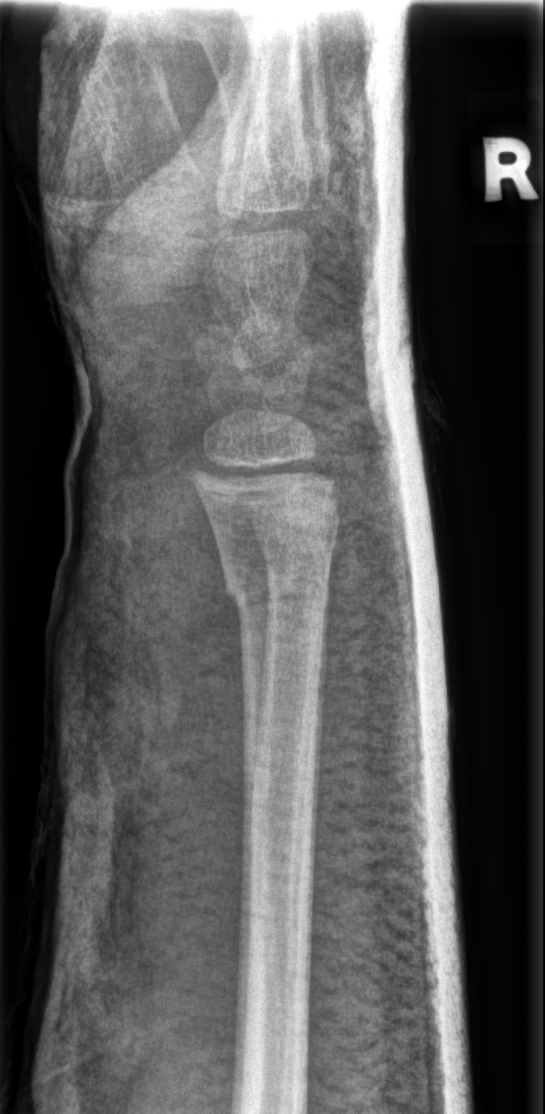

Lat projection, R wrist X-ray, cast present, image size 545x1114:
{
  "fracture": "1 @ <222,559>-<333,615>"
}